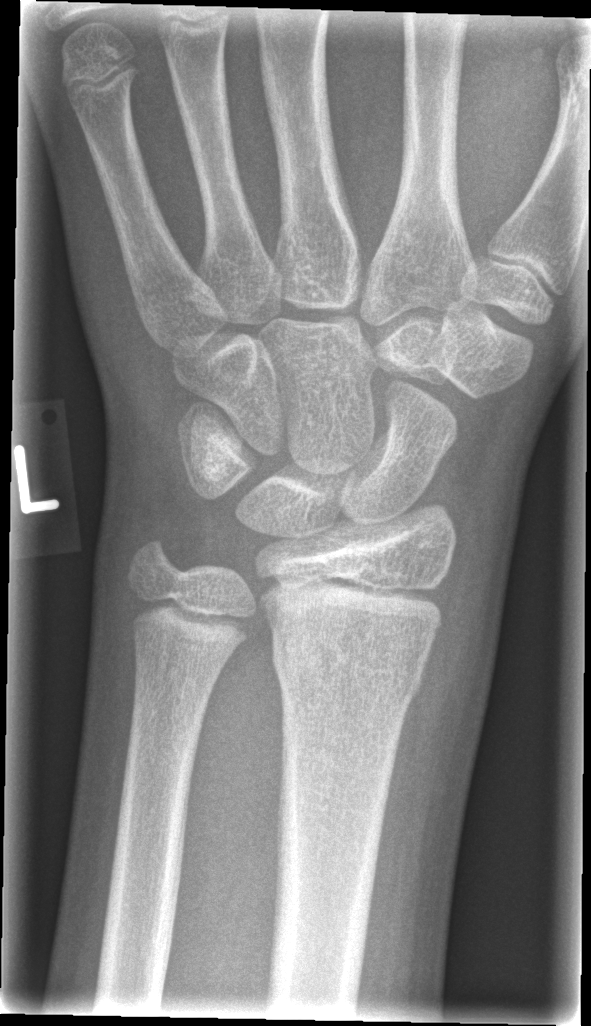

PA/AP view; left wrist XR; image size 591x1026.
AO classification: 23r-M/2.1
bone fracture: 1 @ [269, 621, 435, 706]